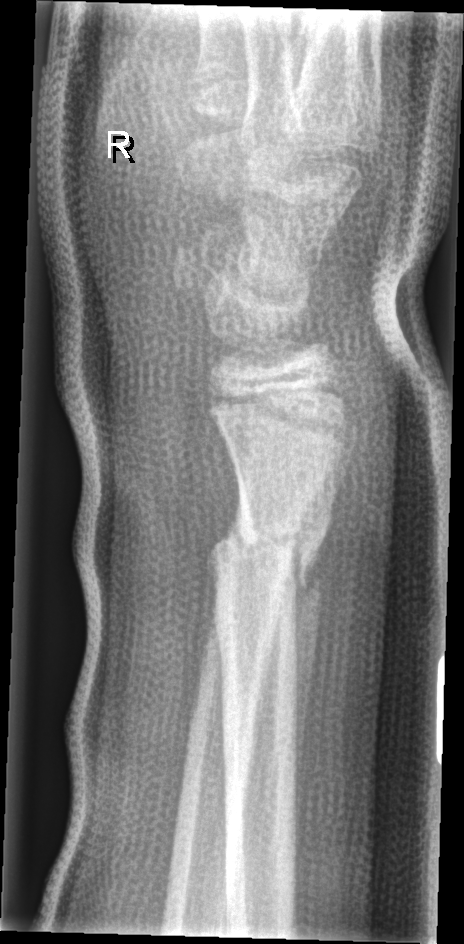
Right wrist radiograph | lateral view | male, 13 yo | follow-up.
(pixel coordinates, top-left origin, xyxy)
bone fracture: 1 @ (194, 500, 330, 649)
AO code: 23r-M/3.1; 23u-M/2.1